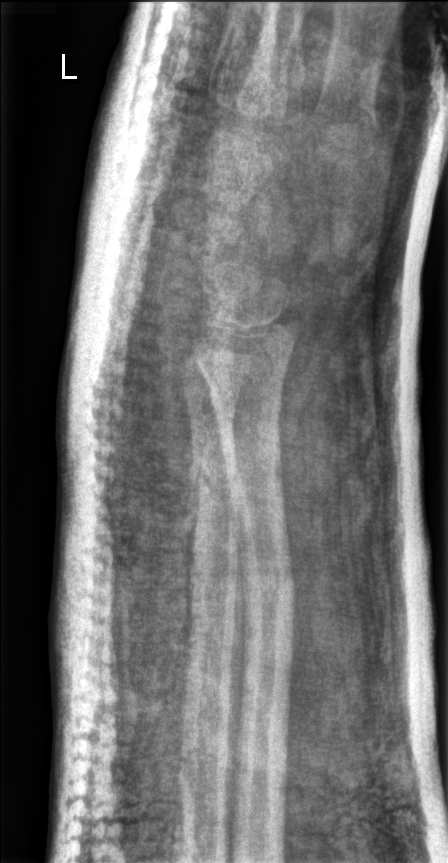 Lt wrist XR; lateral; pediatric patient (female, age 5.7).
FINDINGS — Bone fracture identified at (236, 543, 300, 624) (186, 452, 244, 517). Fracture classified AO/OTA 22r-D/2.1; 23u-M/2.1.